Left pediatric wrist radiograph, lateral view, presentation radiograph, detector: Siemens. 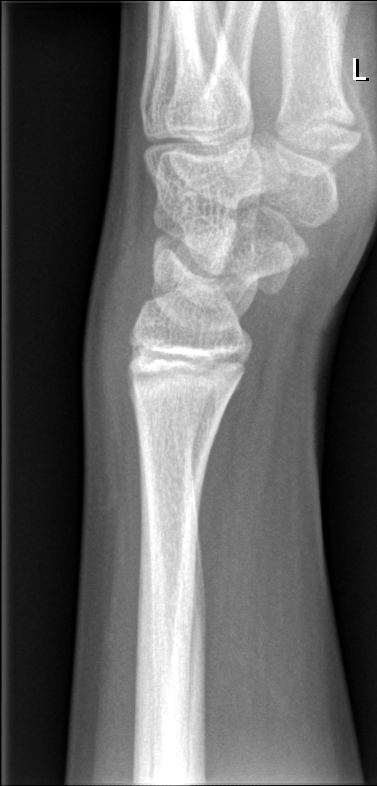 Findings: No Fx annotated.